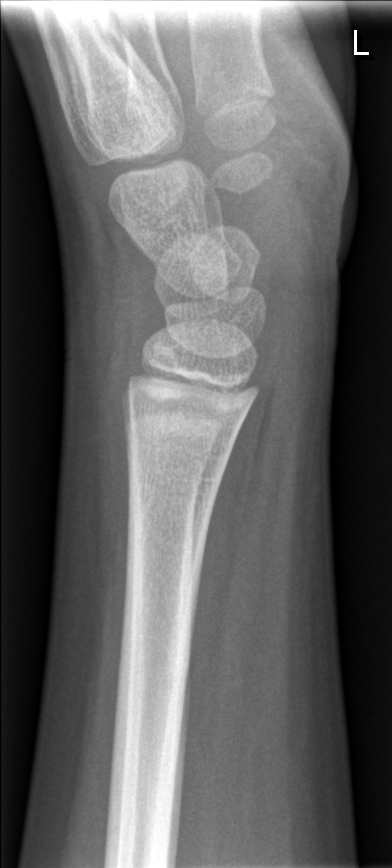

Left wrist plain radiograph of the wrist, lateral projection, image width 56.4 mm —
FINDINGS — No fracture labeled.